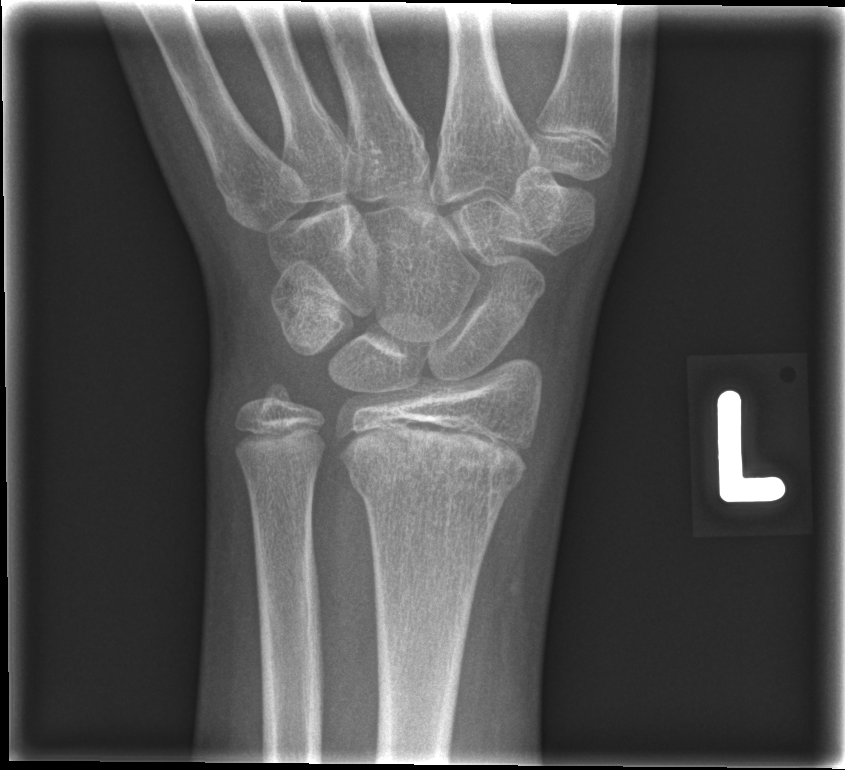 Frontal projection; L plain radiograph of the wrist; 11.9-year-old female; 845x770 —
Boxes as x1,y1,x2,y2 (top-left / bottom-right, pixel units). Bone fracture identified at [343, 421, 532, 512].